AP view | left wrist plain film 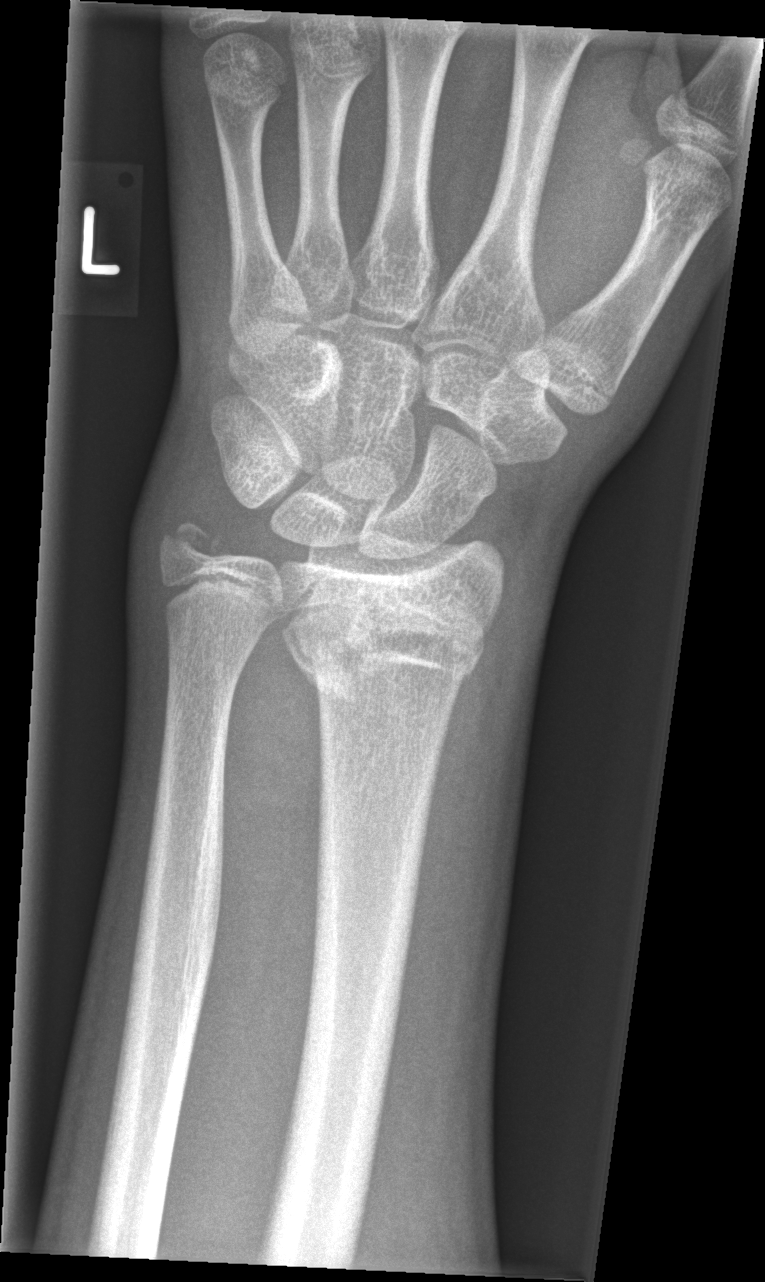 {"fracture": "bbox(283, 596, 493, 707); bbox(154, 509, 230, 574)"}